Lt plain radiograph of the wrist | lateral | pediatric patient (girl, age 12.4):
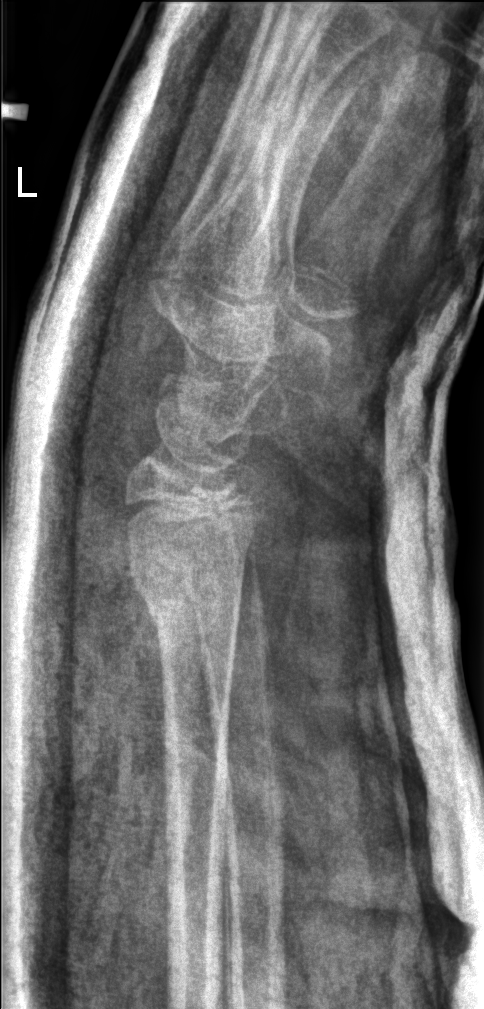

AO classification: 23-M/2.1
Fx: 130,556,241,672